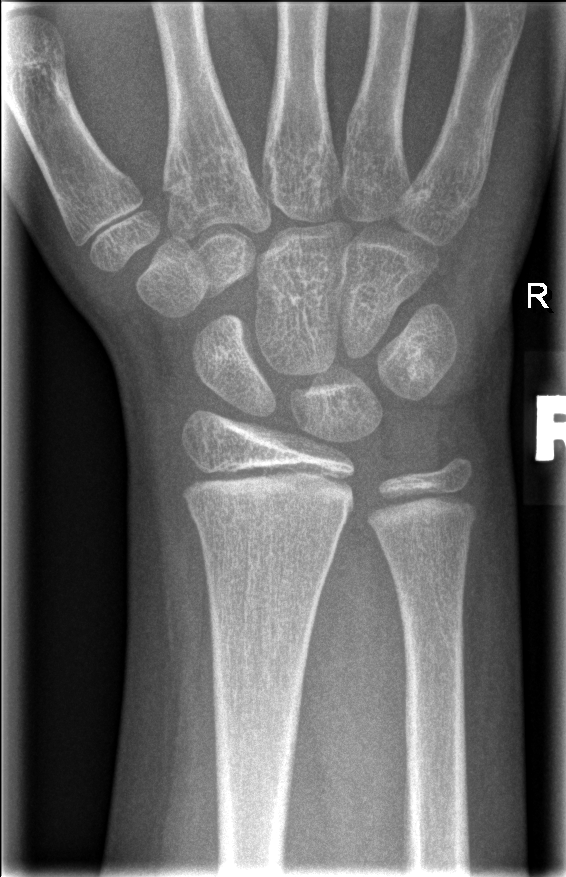 PA/AP | R pediatric wrist radiograph | 9.1-year-old male | 81.5 mm image width | 566x877 —
Q: What is the AO/OTA classification?
A: AO/OTA classification: 23r-M/2.1
Q: Any fracture seen?
A: One Fx at bbox(185, 481, 355, 547)